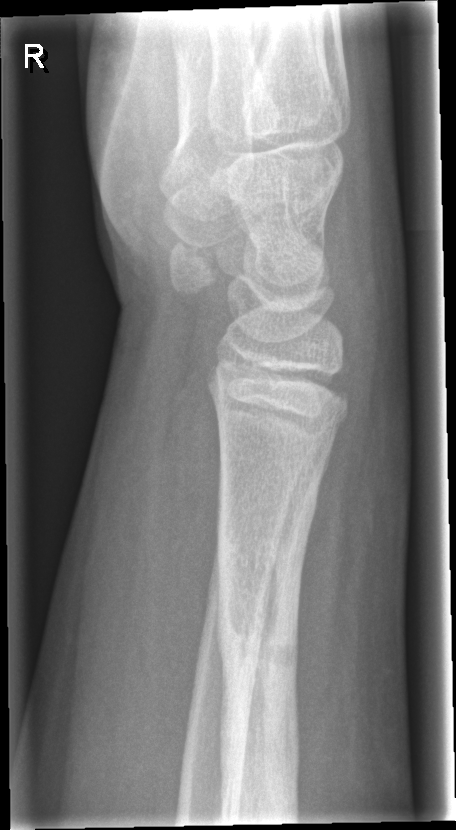

Lat projection, right wrist XR, boy, 11.3 yo, Siemens, 65.7 mm image width.
- Fx — <207,470>-<320,823>.
- One bone anomaly at <214,616>-<303,823>.